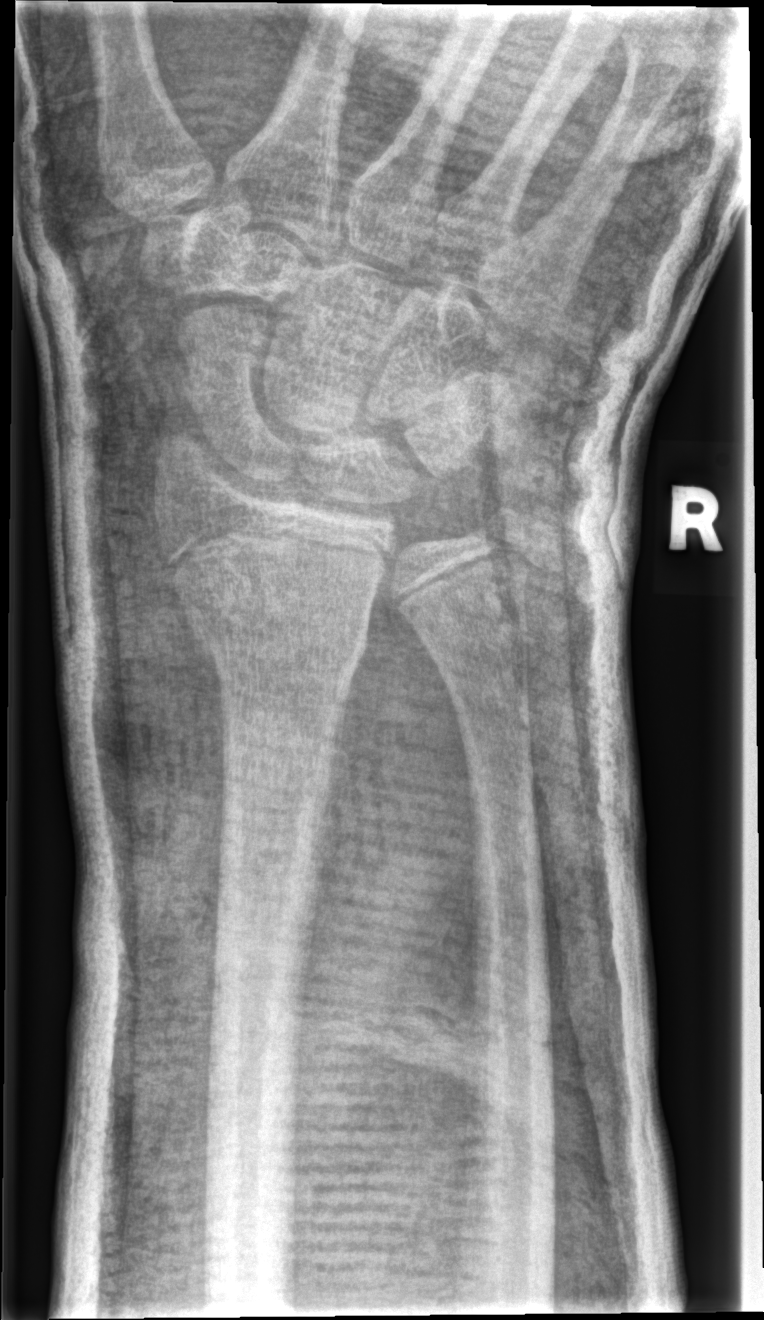 Right wrist XR · frontal · 16-year-old boy · 110.0 mm image width.
One Fx at bbox(176, 563, 370, 690).
AO code 23r-M/3.1.